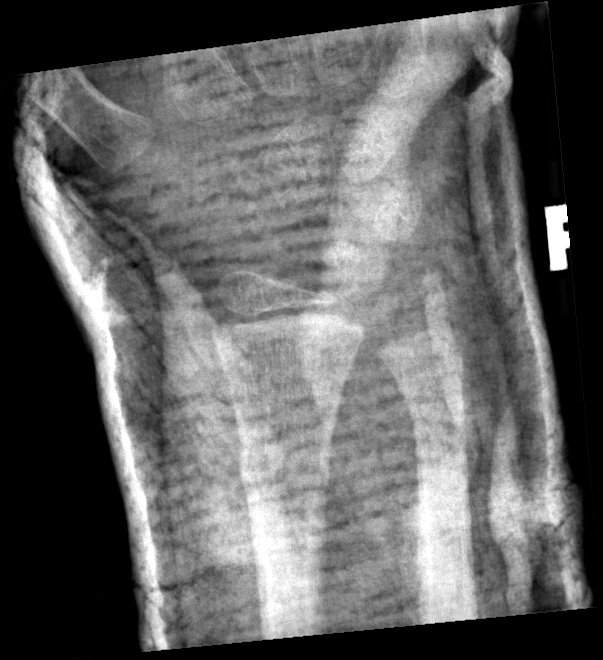 Posteroanterior | Rt plain radiograph of the wrist | pediatric patient (male, age 5.8):
Findings: (boxes as x1,y1,x2,y2 (top-left / bottom-right, pixel units)) Fx: (238, 437, 334, 502).